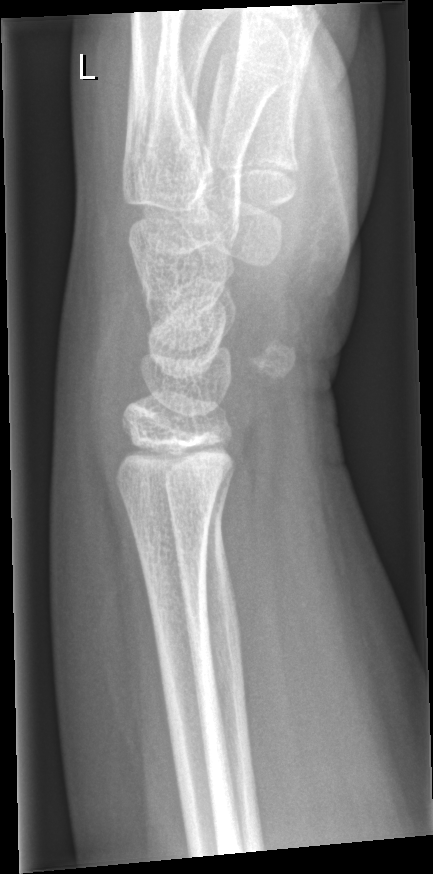

Lateral view | left wrist X-ray —
* No Fx annotated.